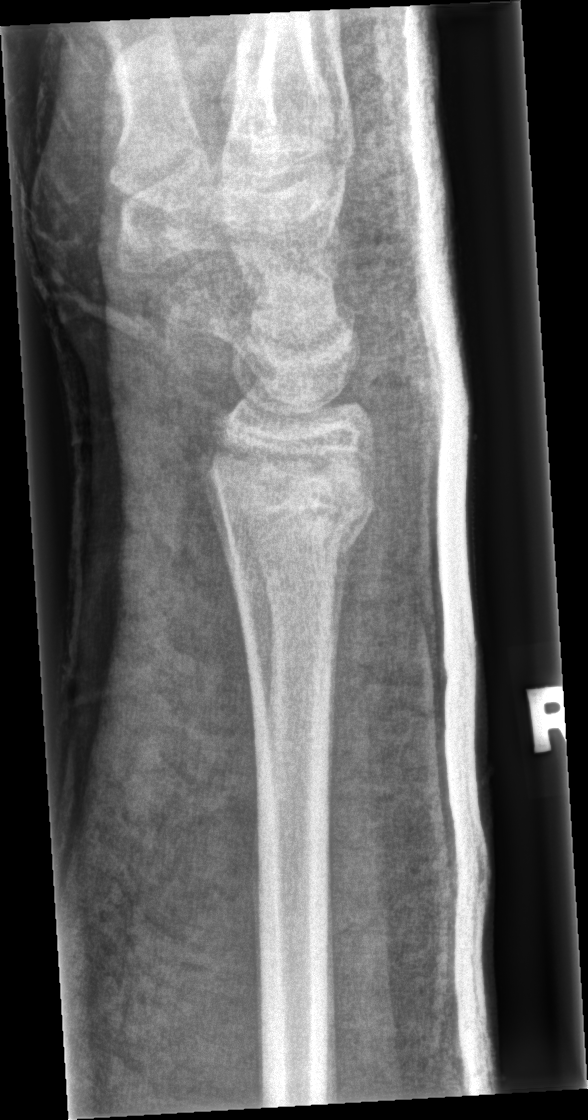
Lat view · Rt wrist X-ray · cast present · 588x1120:
- Bone fracture identified at (211, 446, 377, 554).
- Periosteal thickening — (328, 525, 365, 788).